Left wrist plain film, posteroanterior view, girl, 12.5 yo, index exam
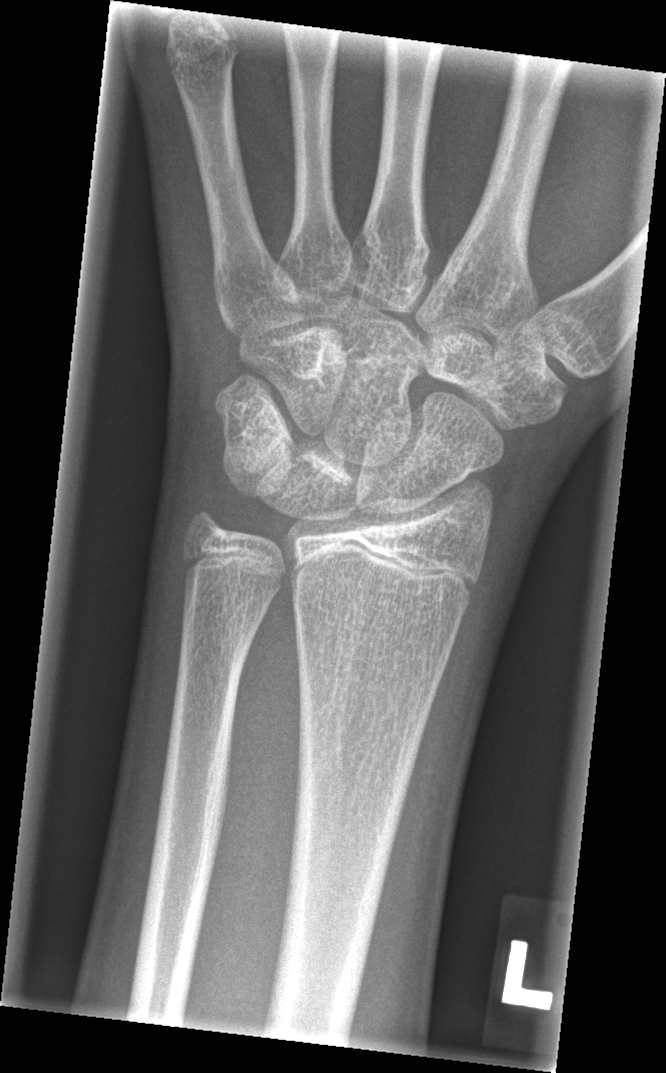 Q: Is there a fracture?
A: No fracture annotation